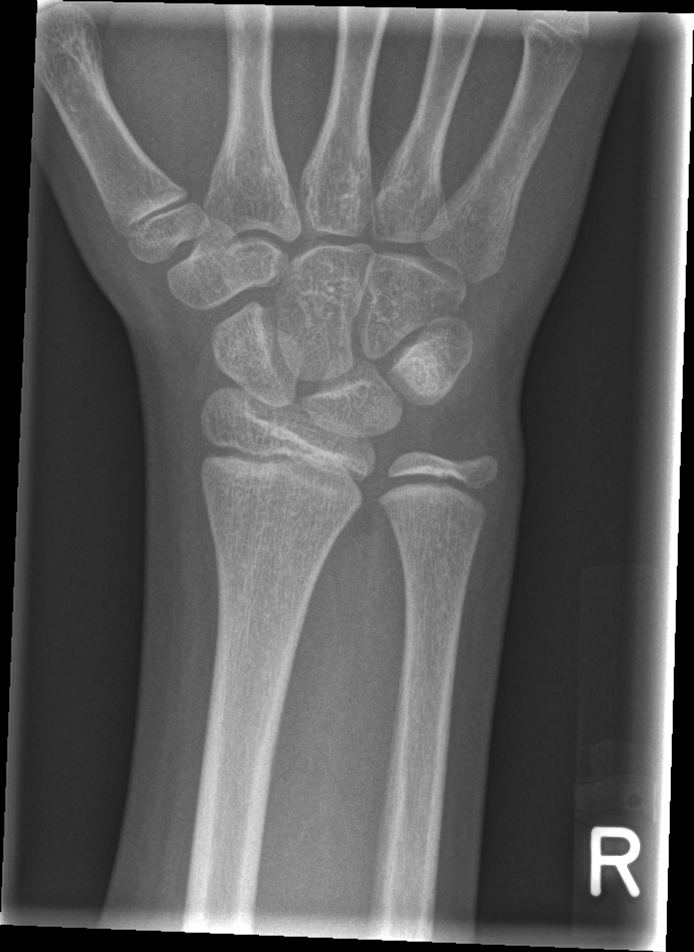

Posteroanterior · R pediatric wrist radiograph · pediatric patient (female, age 11) · 694 x 952 px —
FINDINGS: No fracture bounding box.